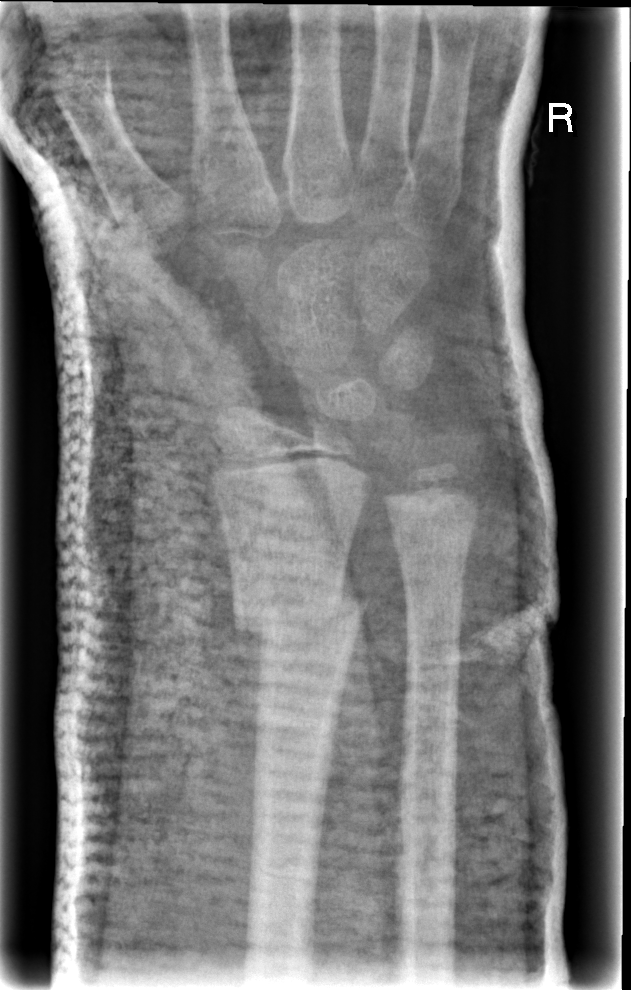
Right wrist radiograph · frontal view · follow-up · cast in situ · 631 x 990 px —
{"_coords": "pixel coordinates, top-left origin, xyxy", "ao": "23r-M/3.1; 23u-M/2.1", "fracture": "[227, 584, 364, 644]"}